AP view, left wrist XR, initial study, 76.5 mm image width
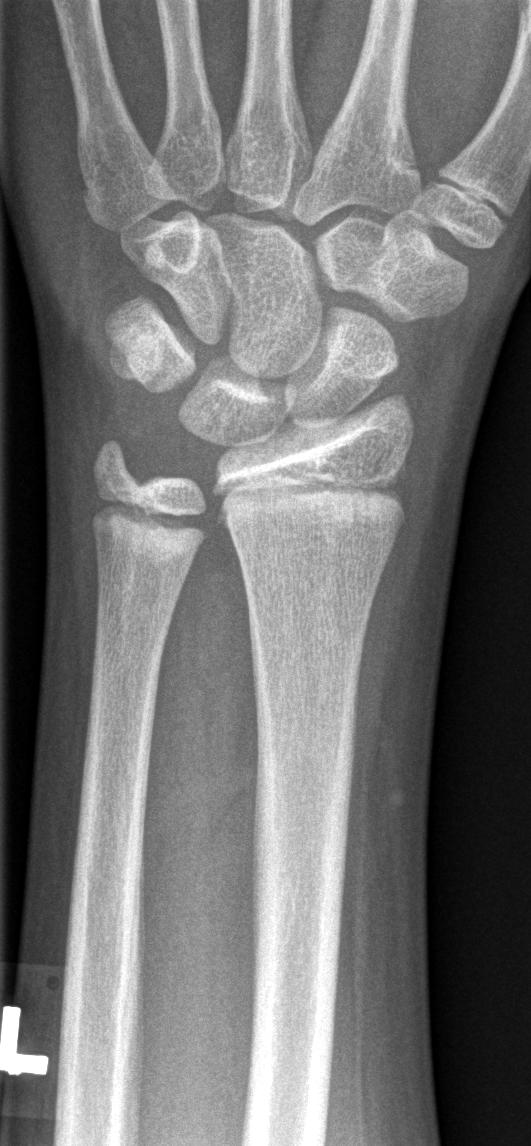
fracture: none labeled